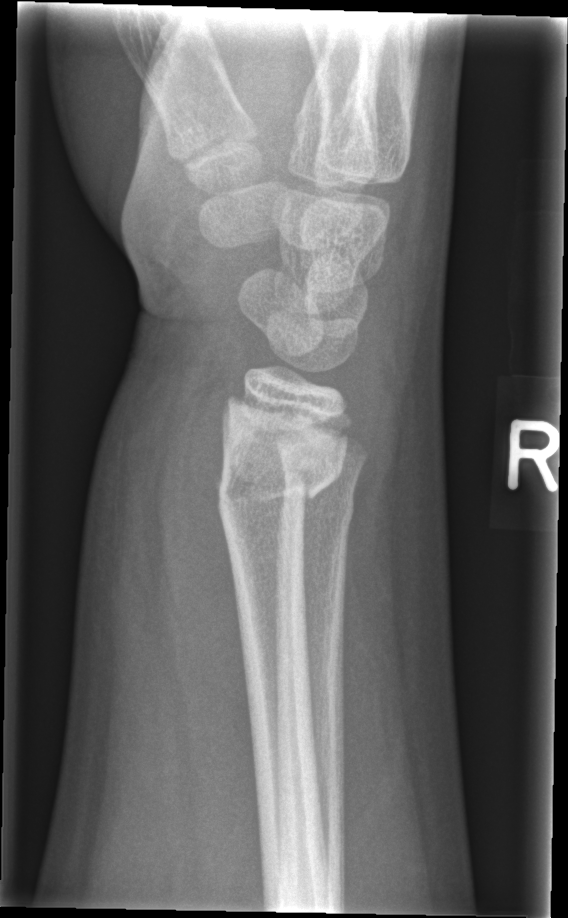

R wrist radiograph · lat projection —
Fx: 2 @ 211 419 348 526
  274 477 360 541
positive pronator fat-pad sign: 160 350 268 890